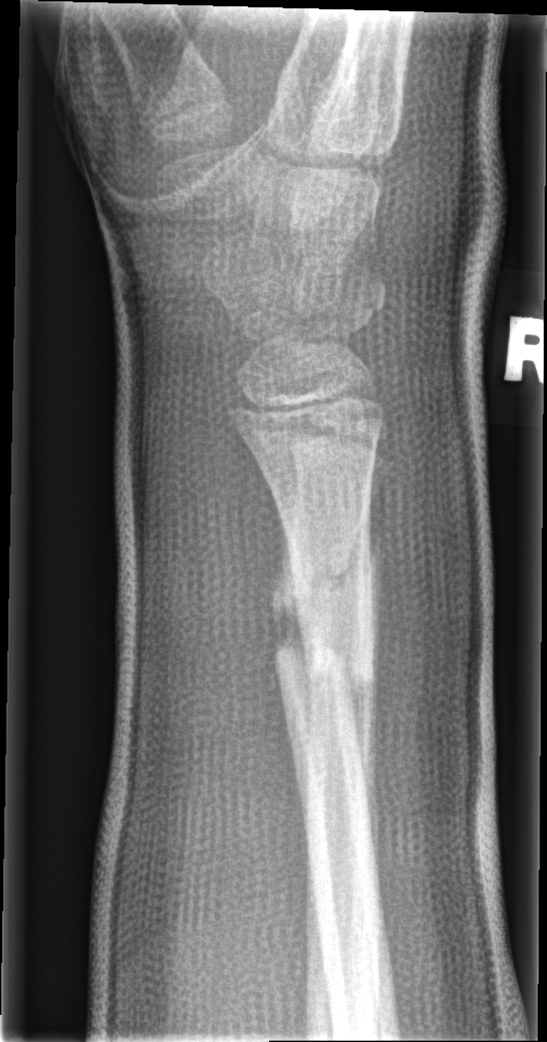

R wrist plain film · lat view · boy, 10.7 yo · follow-up · detector: Siemens · 78.8 mm image width
FINDINGS: AO/OTA classification: 23-M/3.1. Bone fracture — (left=266, top=547, right=385, bottom=700).